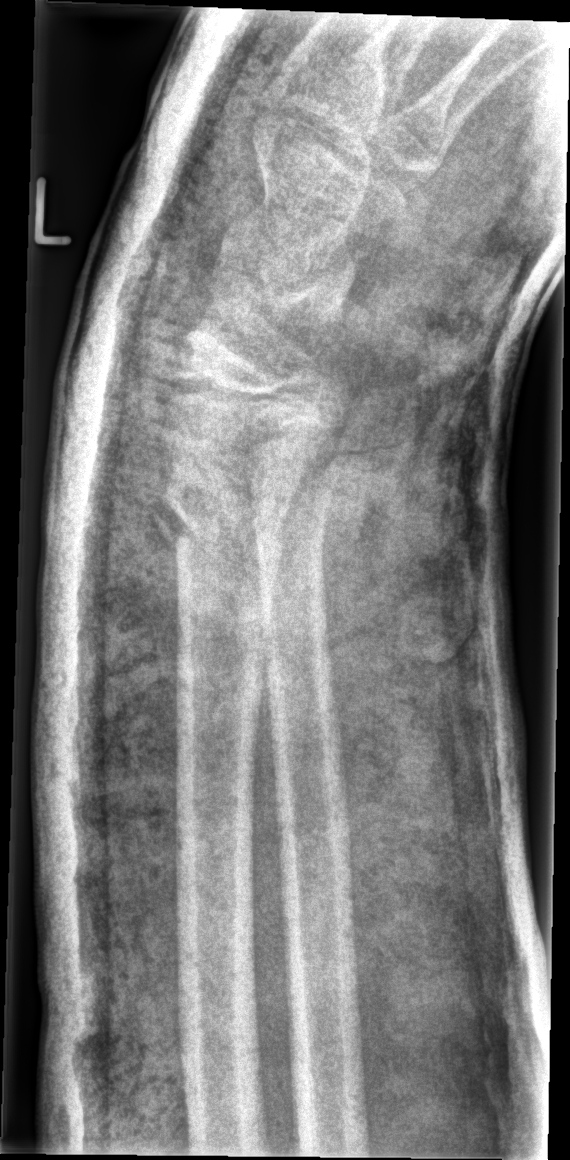 Lateral projection | L wrist plain film | 11.9-year-old male | in cast | Siemens —
FINDINGS: AO/OTA classification: 23r-M/3.1; 23u-E/7. One fracture at (left=147, top=469, right=287, bottom=582).